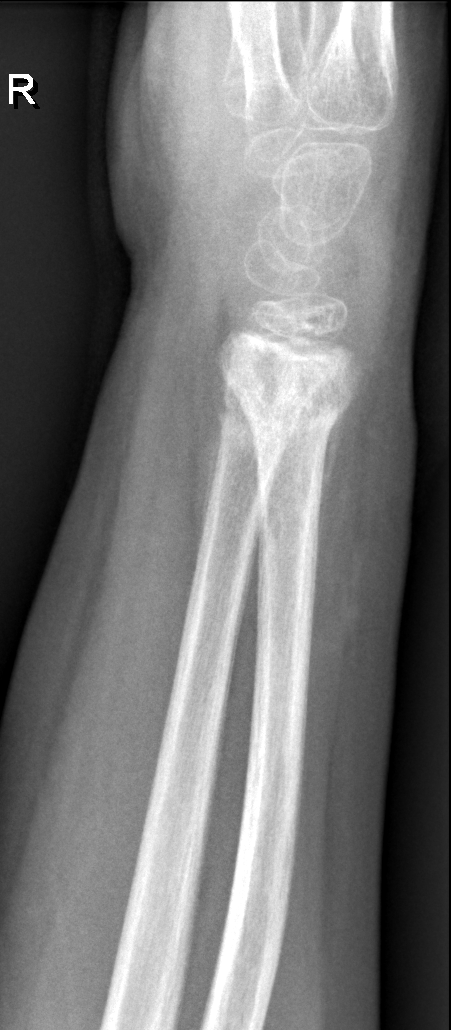 Rt wrist radiograph | lat view | 7.9-year-old male —
Fracture — (left=214, top=348, right=356, bottom=454). Periosteal reaction identified at (left=315, top=386, right=365, bottom=563), (left=194, top=391, right=229, bottom=572). AO/OTA classification: 23-M/3.1.